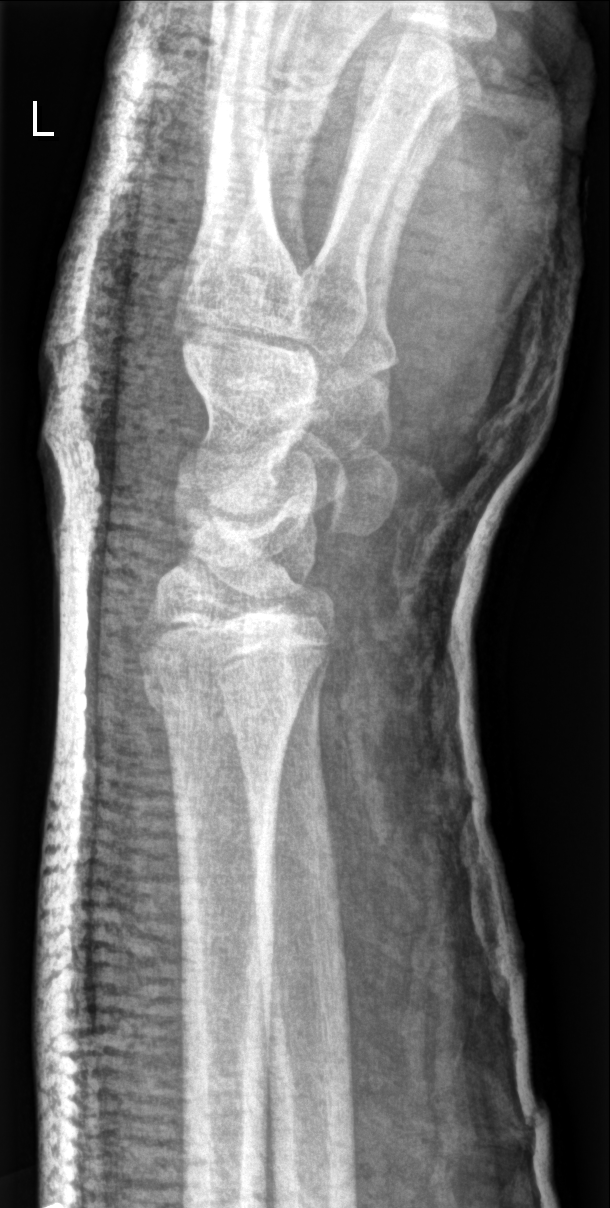
Lat | Lt wrist plain film:
fracture: 1 @ [137, 626, 315, 729]
ao: 23r-M/2.1